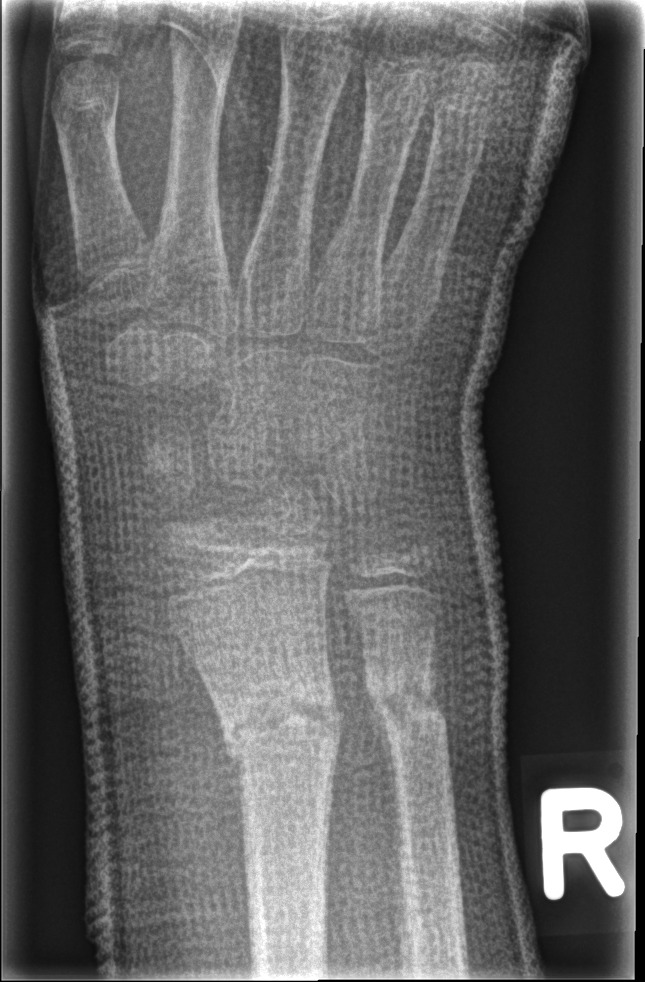 AP | right wrist plain radiograph of the wrist | cast present:
Fracture classified AO/OTA 23-M/3.1. Fracture: 214,674,346,775
  362,667,451,739.